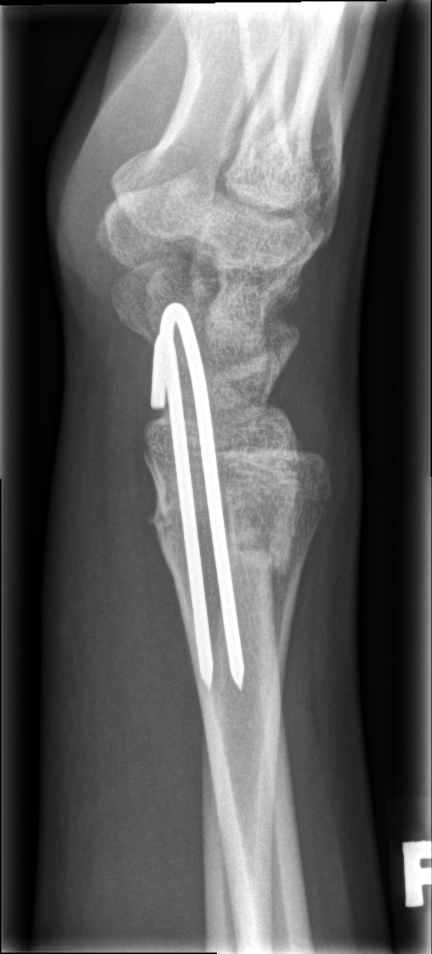 Right pediatric wrist radiograph; lat projection; female, 15.3 yo
Bone fracture identified at 140,449,305,590.
AO/OTA classification: 23r-M/3.1; 22u-D/1.1; 23u-E/7.
Metallic hardware: 147,299,248,694.